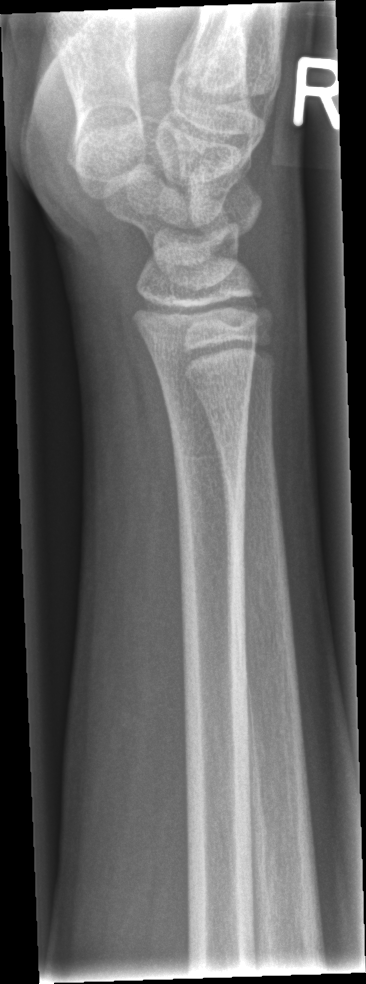 Rt wrist X-ray · lat · girl, 11.1 yo · image width 52.7 mm
No Fx annotated.